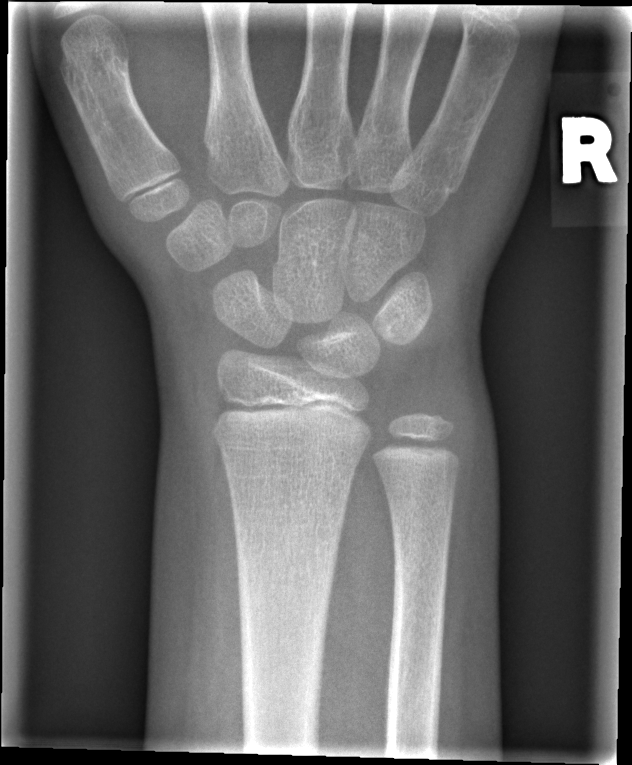

R plain radiograph of the wrist; PA/AP projection; age 6.5 y, girl; presentation radiograph; detector: Siemens; 632 by 765 pixels
- No fracture bounding box.